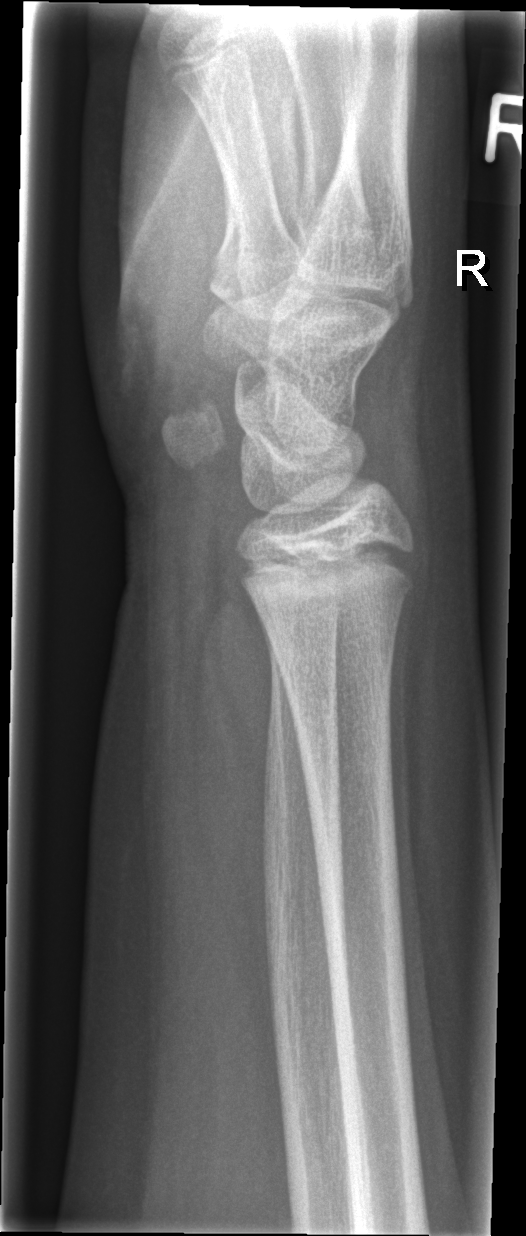

Lateral; right wrist pediatric wrist radiograph; 75.7 mm image width —
One pronator sign at (187, 585, 276, 978). Bone fracture identified at (231, 536, 421, 624). Fracture classified AO/OTA 23r-E/2.1.